PA view; L wrist XR; pediatric patient (female, age 16.1); follow-up.

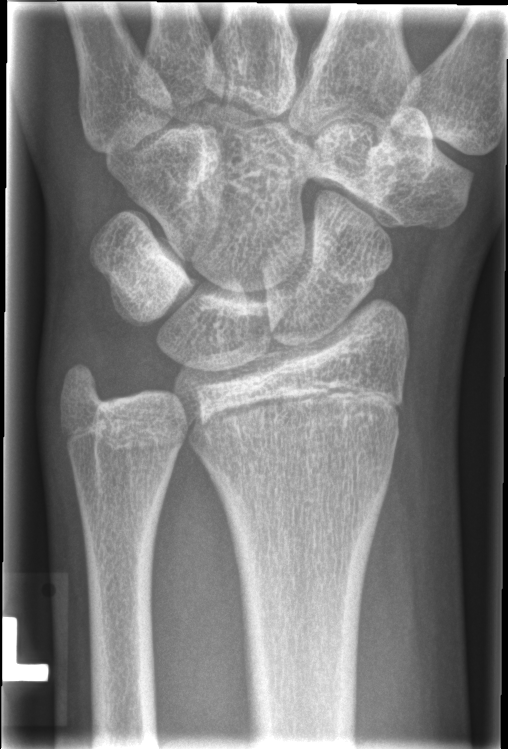 * AO code 23r-M/2.1.
* Fracture: present but not clearly seen in this view.